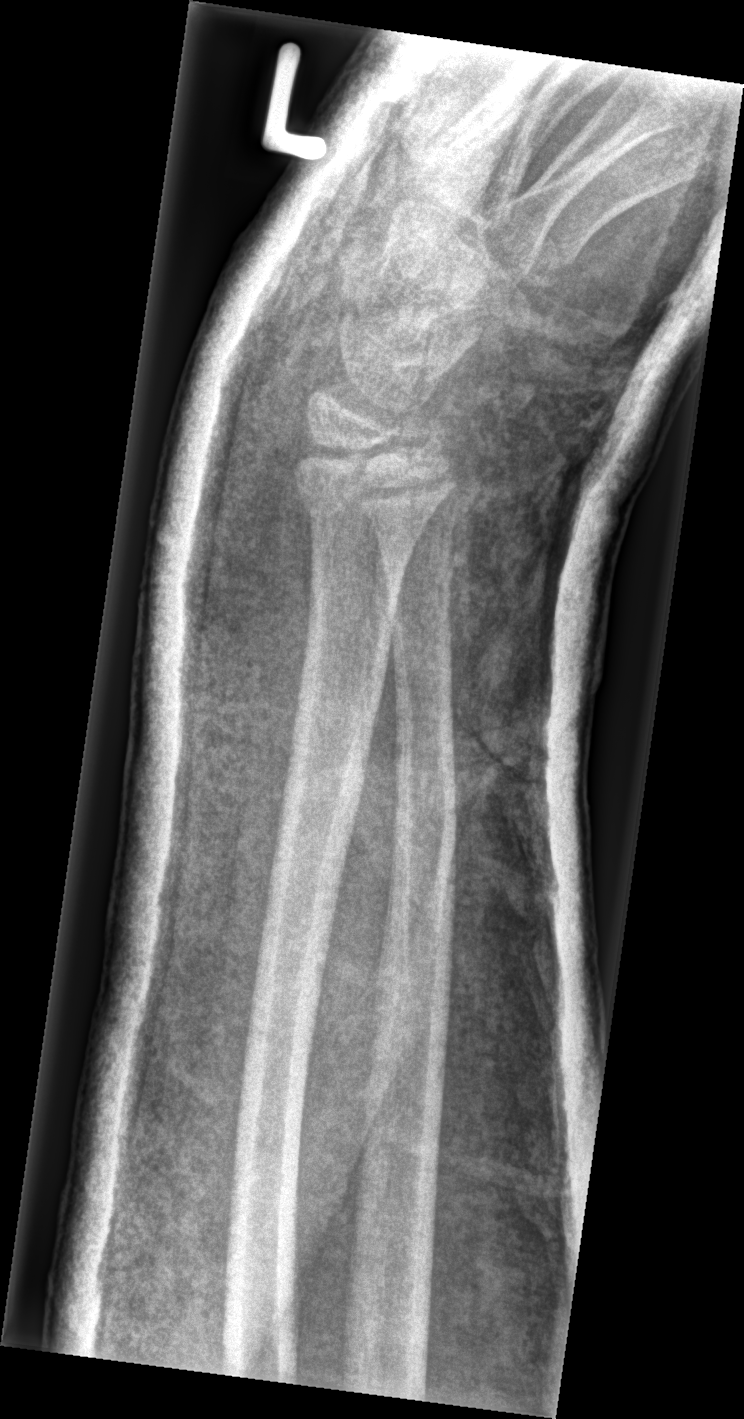
L wrist X-ray | lateral | cast in situ | image 107.1 mm wide | 744 x 1419 px:
Bone fracture identified at <292,462>-<455,530>.
AO code 23r-E/2.1.